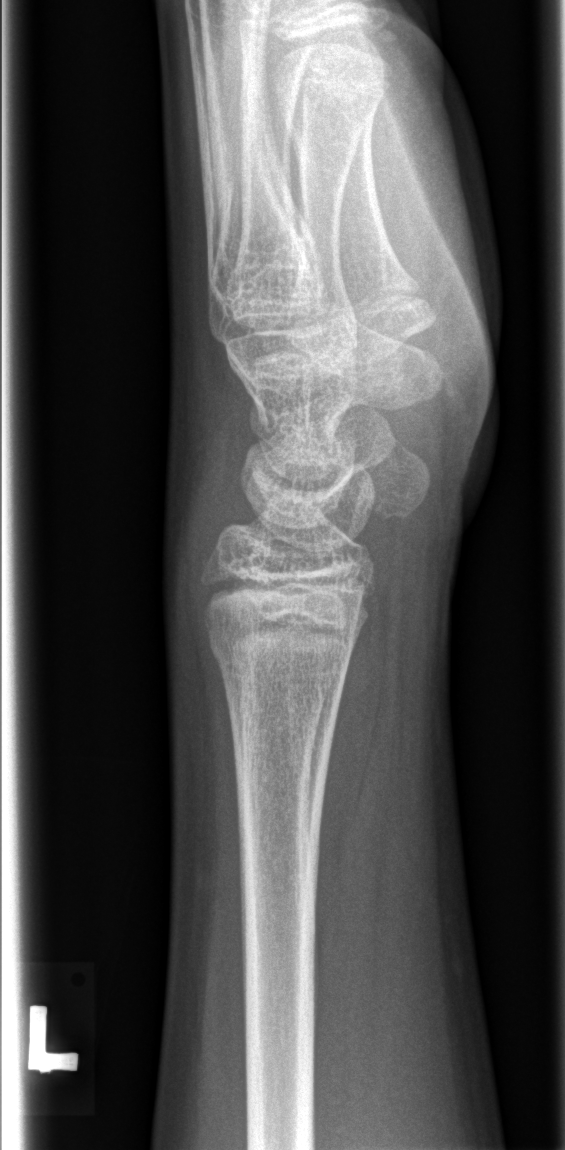

Lateral view; Lt plain radiograph of the wrist; image 81.4 mm wide; 565 x 1150 px.
Coordinates are [x1, y1, x2, y2] in image pixels. AO code 23r-M/2.1. Bone fracture: (201, 612, 355, 691).